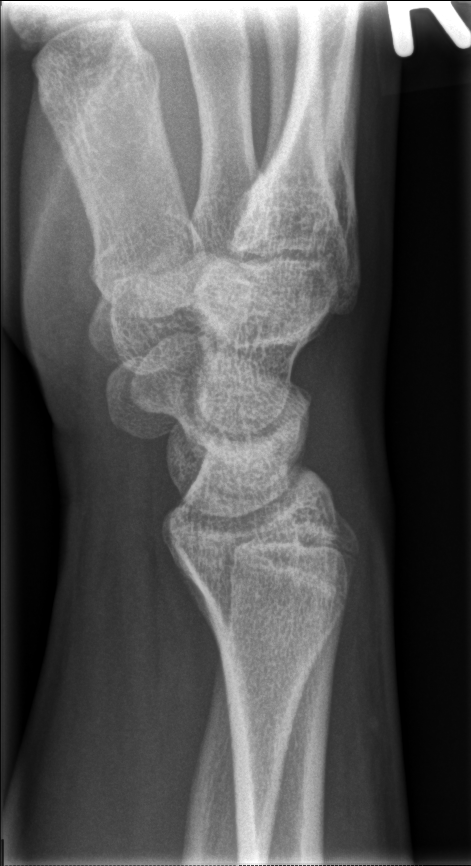
Lat · Rt pediatric wrist radiograph · index exam · Siemens · image width 67.8 mm · 471 x 866 px:
* Fx: none.